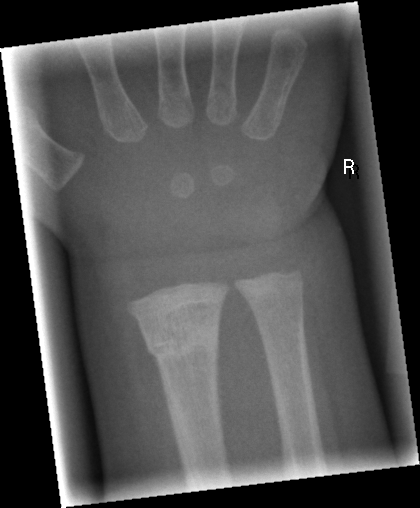

Posteroanterior projection; right wrist radiograph; image size 420x508:
Bone fracture: bbox(142, 322, 222, 372).
Fracture classified AO/OTA 23r-M/2.1.